PA/AP; right wrist radiograph; 12.8-year-old girl:

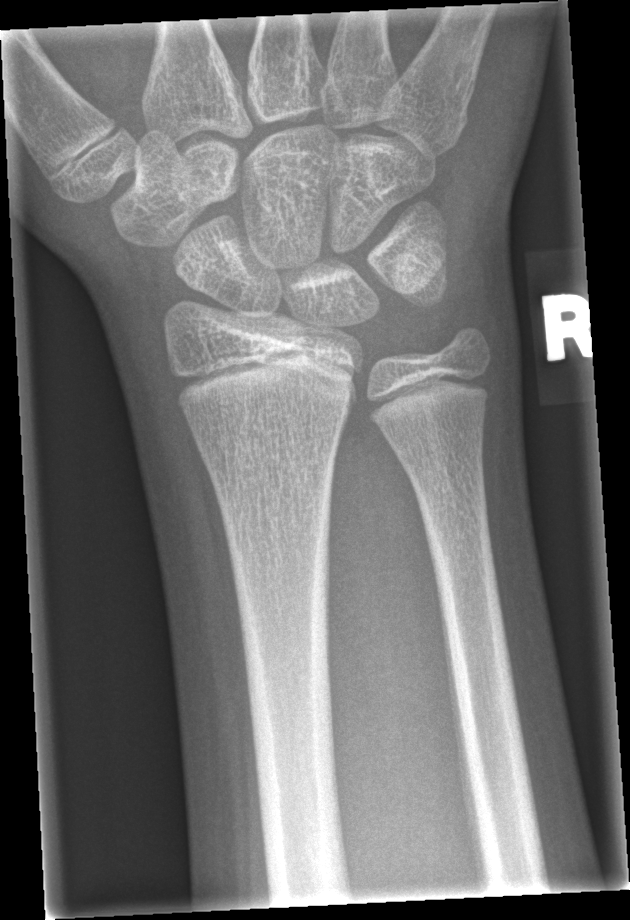

Q: Is there a fracture?
A: Fx: none